PA/AP projection; left wrist plain radiograph of the wrist; pediatric patient (female, age 5.5); 754x449: 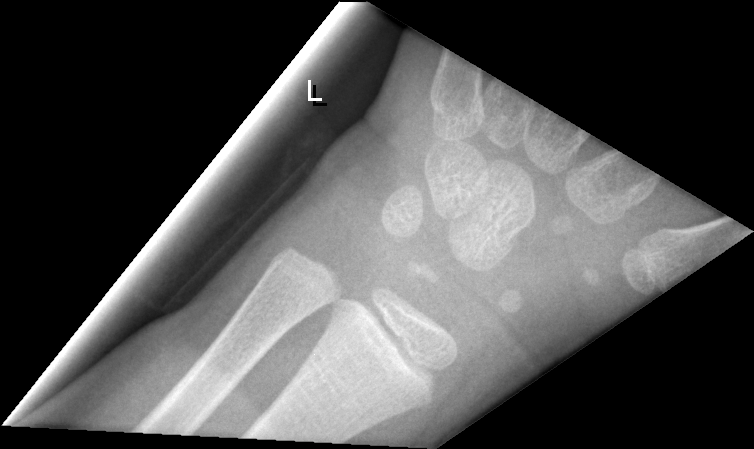

bone fracture = none labeled